PA projection, right wrist plain film, female, 5.4 yo, in cast: 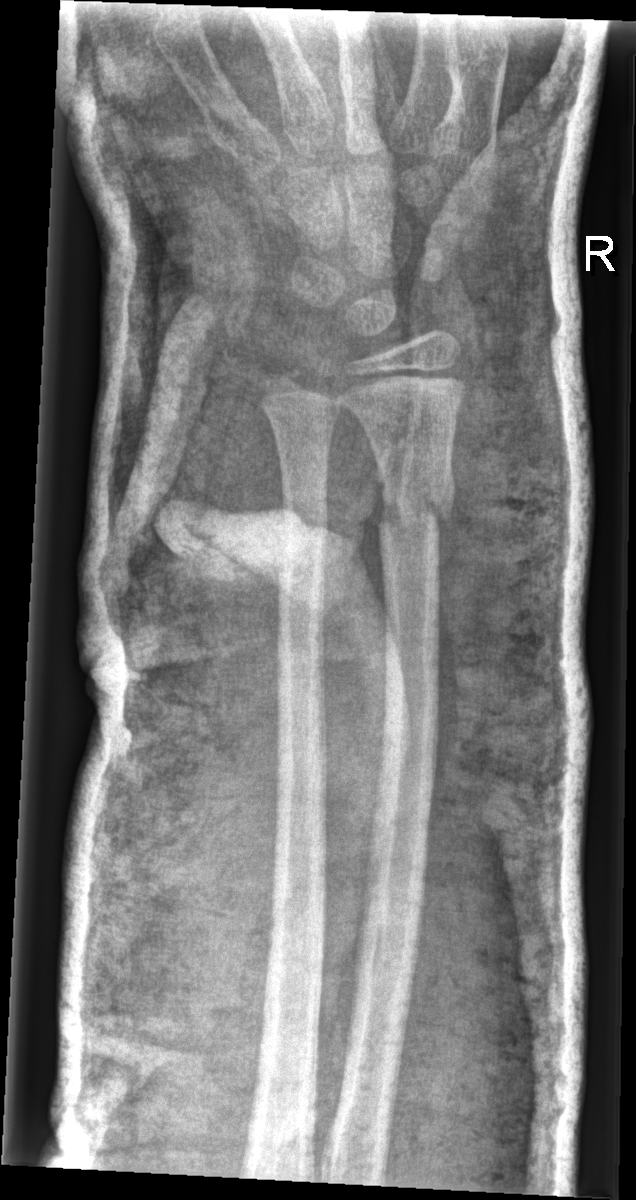

Bone fracture identified at [373, 473, 458, 537].